L wrist radiograph | posteroanterior:
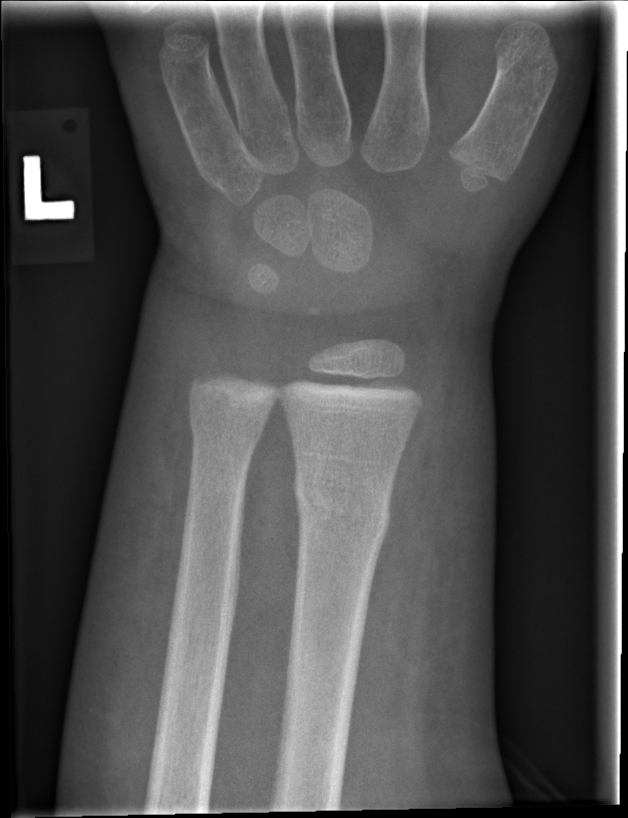

Findings: (bounding boxes in image-pixel xyxy) Fractures — [290, 466, 393, 552]; [182, 400, 271, 461].